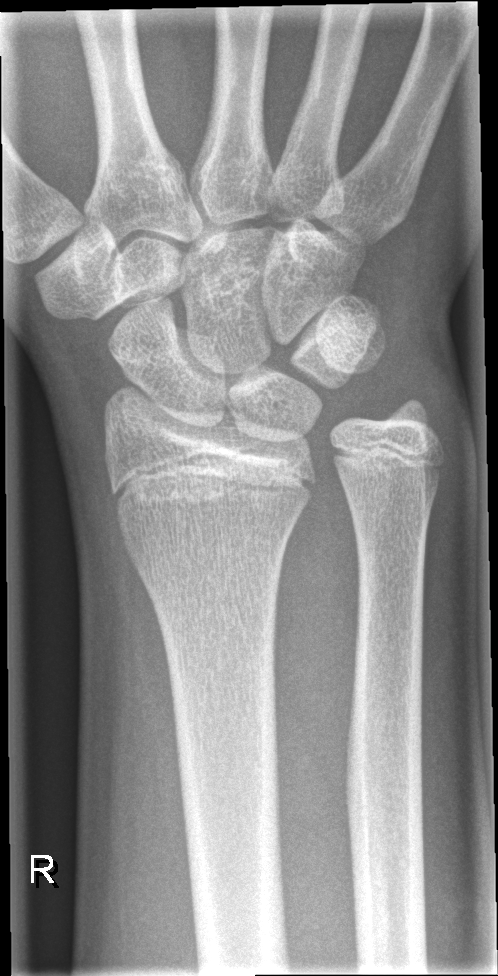
Right wrist plain radiograph of the wrist | AP projection | pediatric patient (girl, age 12.4) | initial study
FINDINGS: (pixel coordinates, top-left origin, xyxy) One osseous anomaly at (left=284, top=341, right=455, bottom=550). No Fx annotated.